Lat projection · right wrist radiograph · male, 8.9 yo.
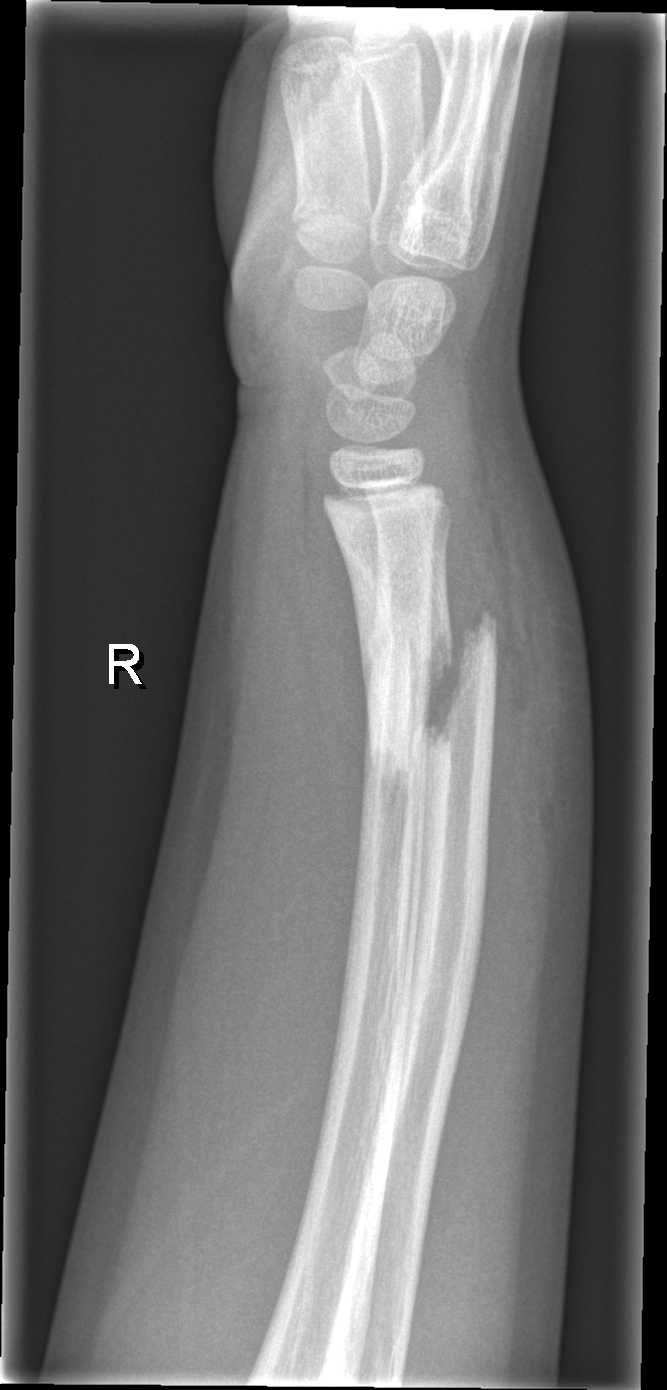
Bone fracture: (360, 601, 507, 806)
AO classification: 23r-M/3.1; 23u-M/2.1